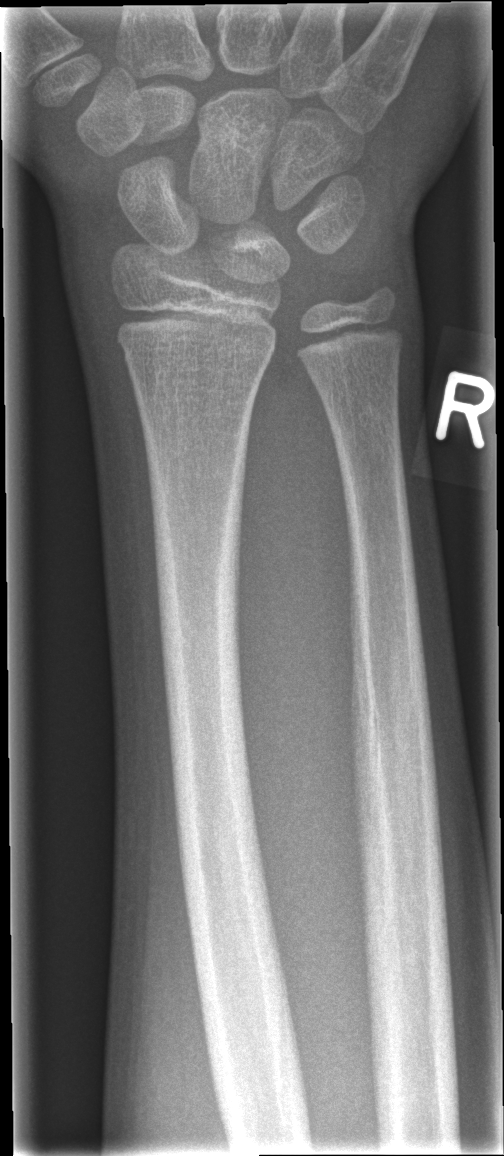 Right wrist plain radiograph of the wrist | PA | 11.7y M:
FINDINGS: No fracture bounding box.